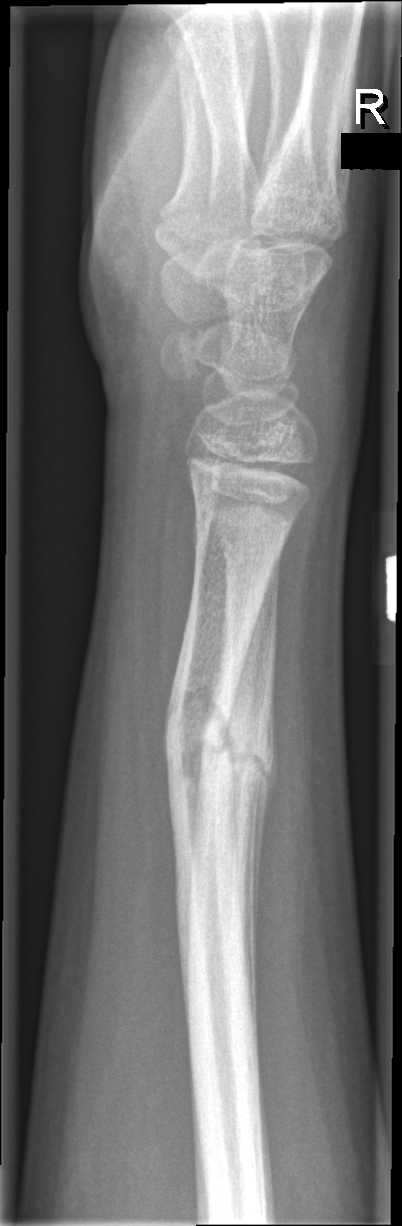

Rt wrist X-ray; lateral:
- AO code 22-D/4.1.
- Fx identified at <161,676>-<281,846>.
- Periosteal thickening identified at <242,690>-<280,1028>.
- Decreased bone density (osteopenia).